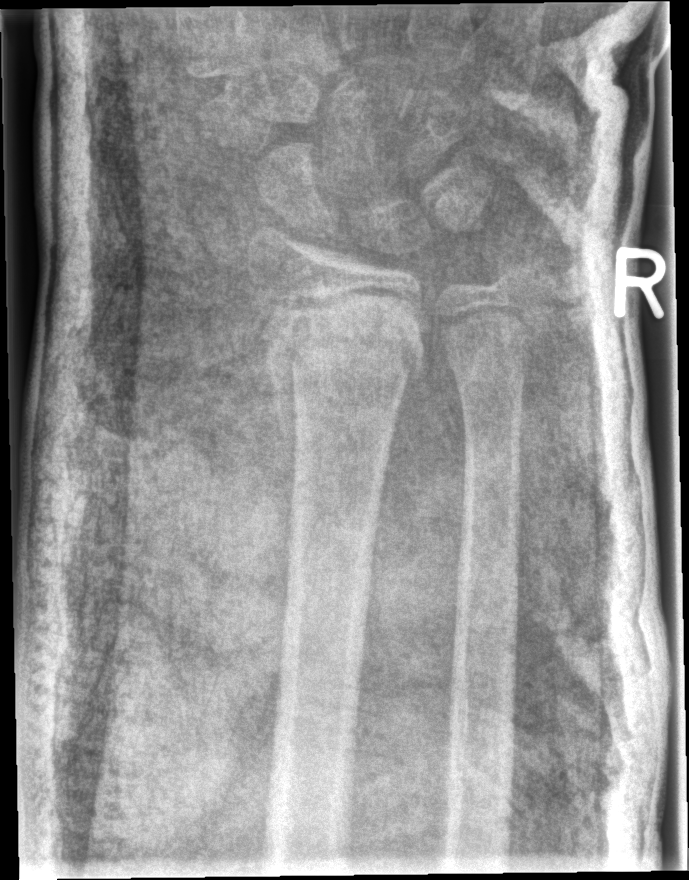
Posteroanterior view, right wrist XR, cast present, acquired on Siemens:
FINDINGS: AO code 23r-E/2.1; 23u-E/7. Fx: bbox(256, 283, 430, 396).